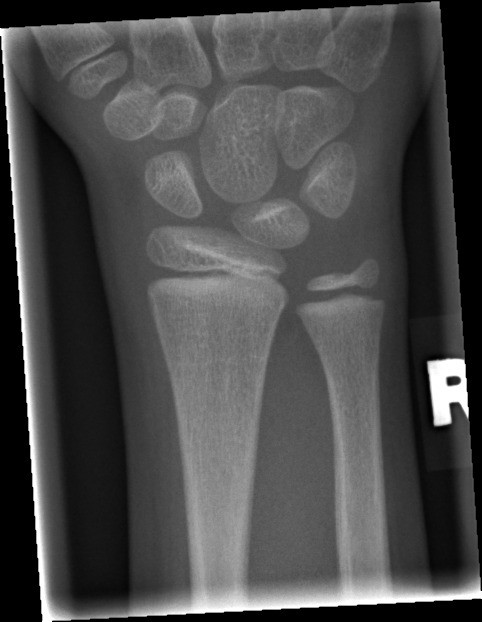

PA projection | R wrist radiograph | female, 8.1 yo | findings marked uncertain by the reading radiologist | 482x622:
bone fracture = none labeled